Lateral view · right plain radiograph of the wrist · index exam:

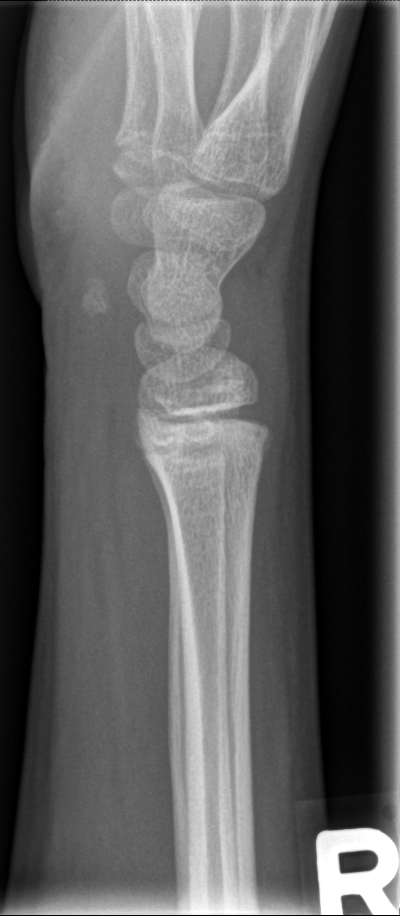 FINDINGS — (bounding boxes in image-pixel xyxy) Fracture: 140,425,275,487. AO code 23r-M/2.1.